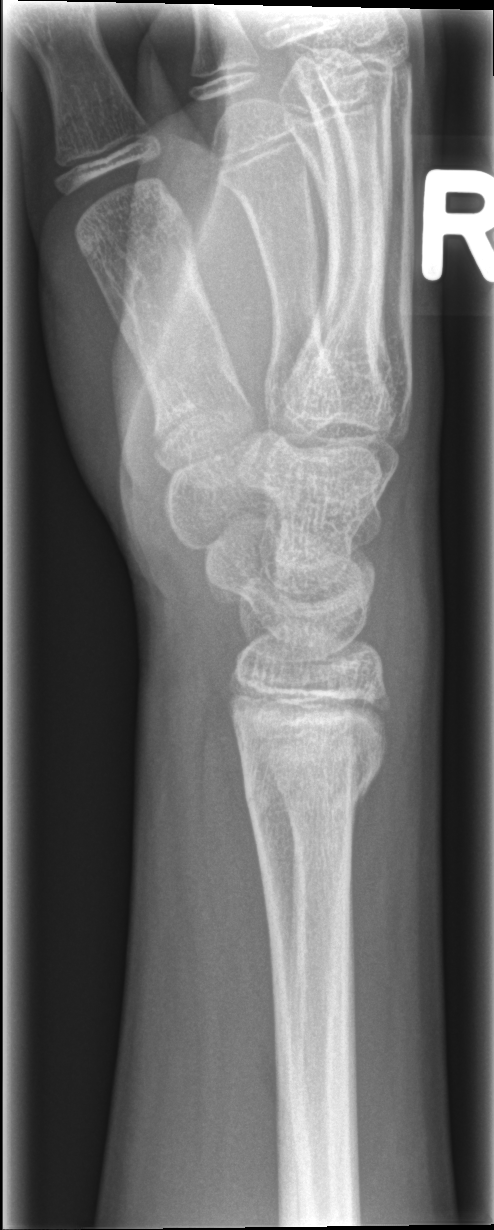
Right wrist XR; lat view; age 13 y, boy; detector: Siemens; image 71.1 mm wide —
FINDINGS — Fracture classified AO/OTA 23r-M/2.1; 23u-E/7. One bone fracture at [x1=233, y1=737, x2=391, y2=831].